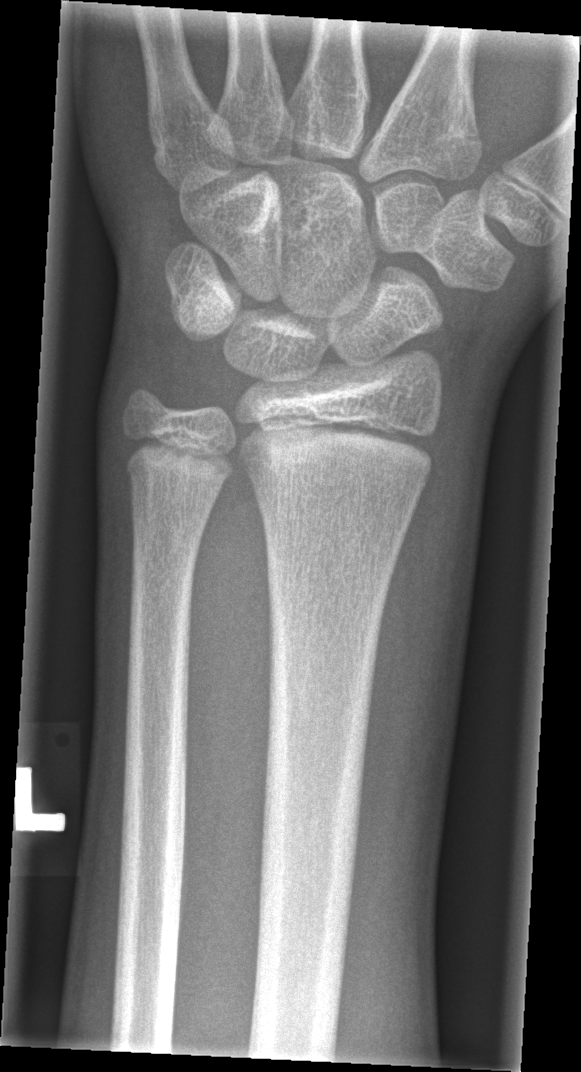 PA projection; left pediatric wrist radiograph; 83.7 mm image width; 581 x 1072 px.
Bone fracture: present but not clearly seen in this view